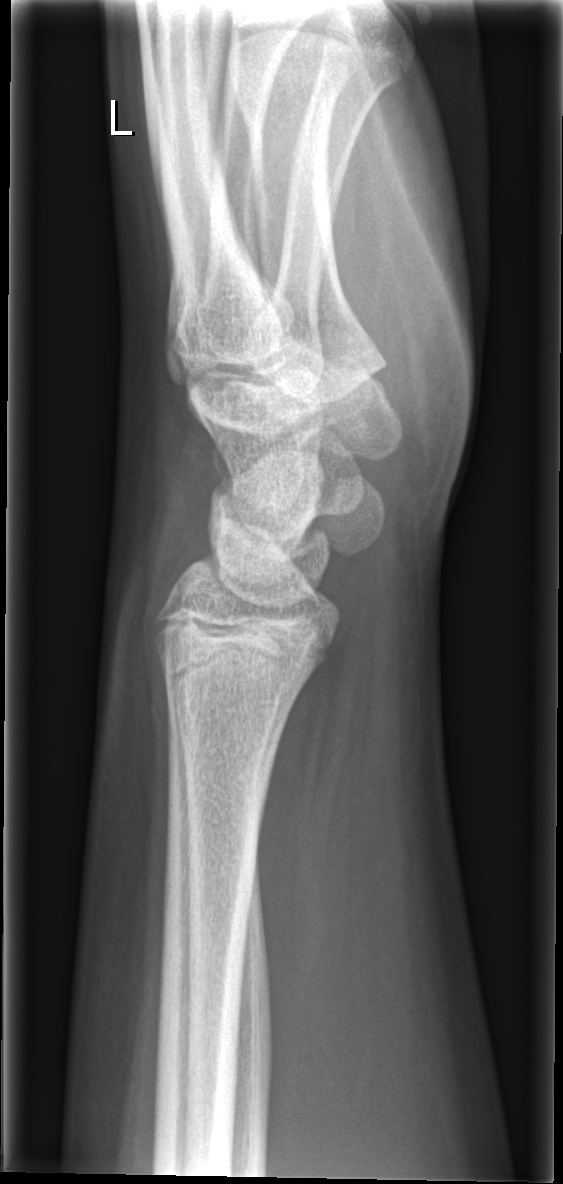

Left wrist plain radiograph of the wrist | lat:
No fracture labeled.